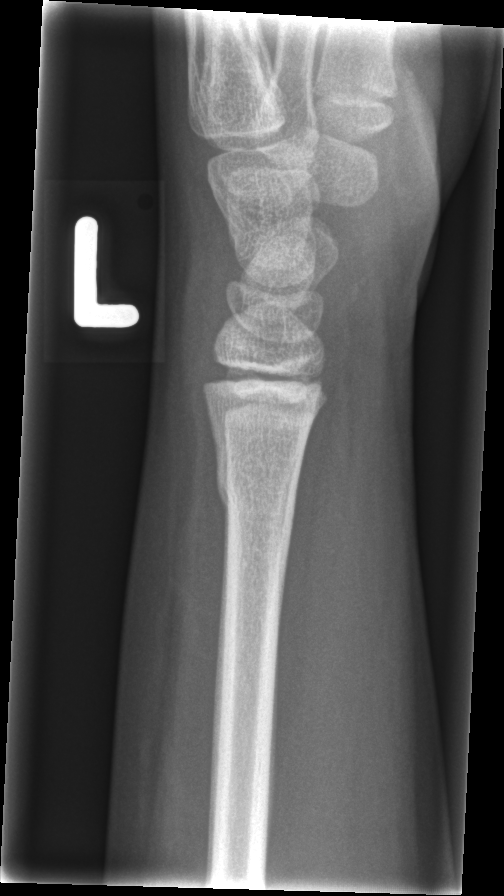

Lateral projection; left wrist plain radiograph of the wrist; pediatric patient (male, age 9.6); 504 x 896 px:
Bounding boxes in image-pixel xyxy.
Fracture classified AO/OTA 23r-M/2.1.
Positive pronator fat-pad sign identified at [276, 354, 363, 707].
Fx — [211, 448, 301, 533].